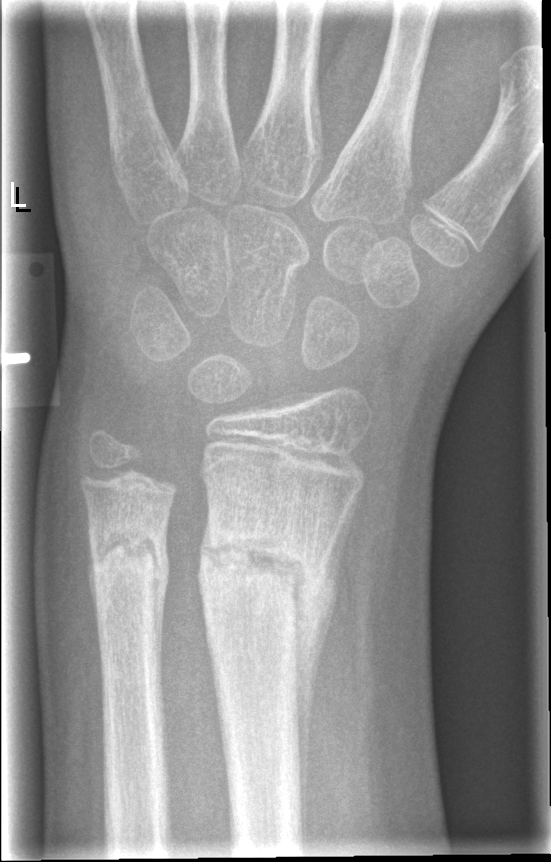

AP view; left wrist XR; subsequent exam:
Q: What is the AO/OTA classification?
A: Fracture classified AO/OTA 23-M/3.1
Q: Locate any fractures.
A: Bone fracture identified at bbox(196, 520, 329, 623), bbox(86, 518, 169, 601)